Right wrist plain radiograph of the wrist | PA/AP view | girl, 12.1 yo | subsequent exam | imaged through cast.

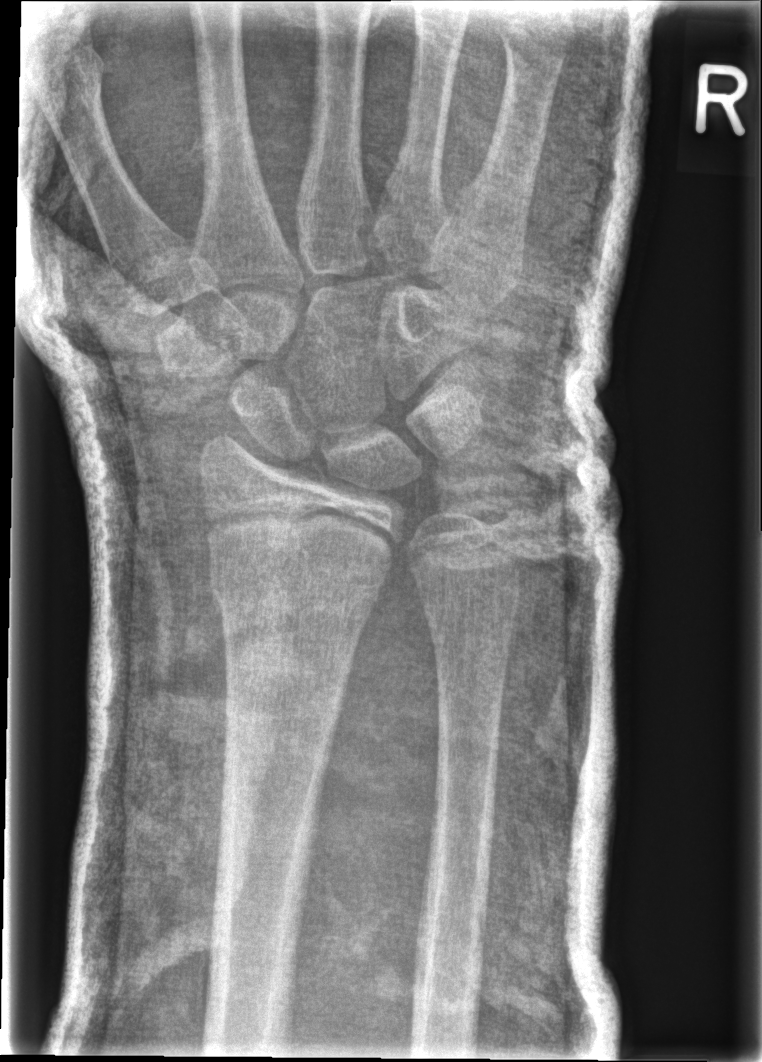

Coordinates are [x1, y1, x2, y2] in image pixels. AO/OTA classification: 23r-M/3.1; 23u-E/7. One fracture at [205, 550, 385, 623].